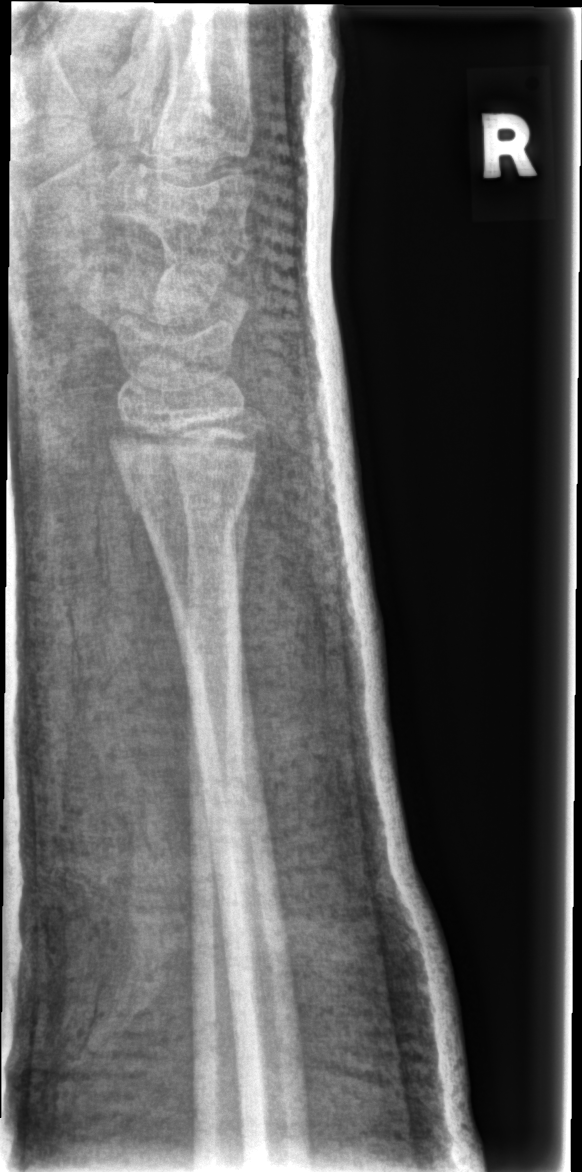 Lat view, Rt plain radiograph of the wrist, age 12.9 y, boy, follow-up study, cast present:
{"ao": "23r-M/3.1; 23u-E/7", "fracture": "<127,489>-<243,537>"}